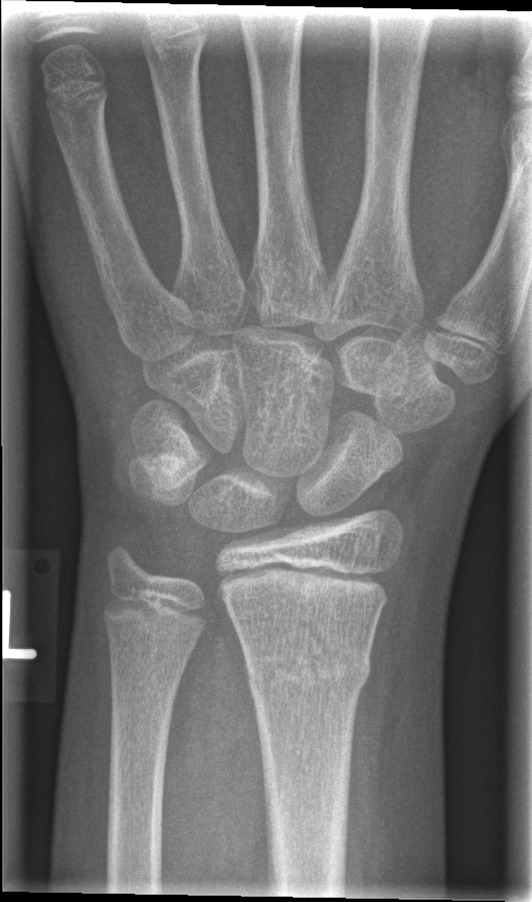 Left wrist radiograph · posteroanterior
  fracture: 1 @ (241, 643, 375, 700)